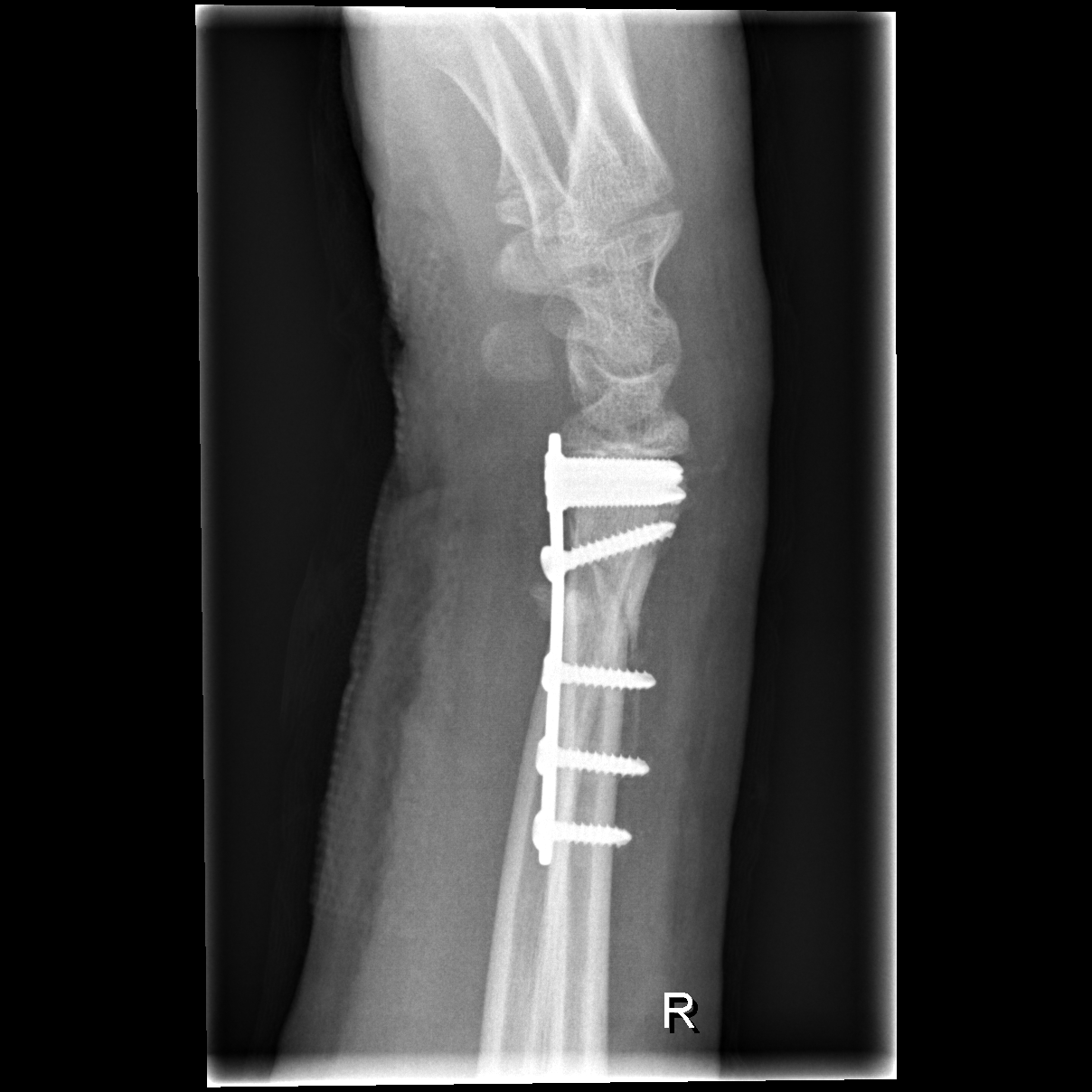

Lateral view · right wrist plain film · age 14.2 y, male —
Boxes as x1,y1,x2,y2 (top-left / bottom-right, pixel units). Bone fracture — [563, 572, 662, 654]. Fracture classified AO/OTA 23r-M/3.1; 23u-E/7. Hardware — [523, 426, 692, 874]. Soft tissue abnormality — [311, 361, 566, 959].